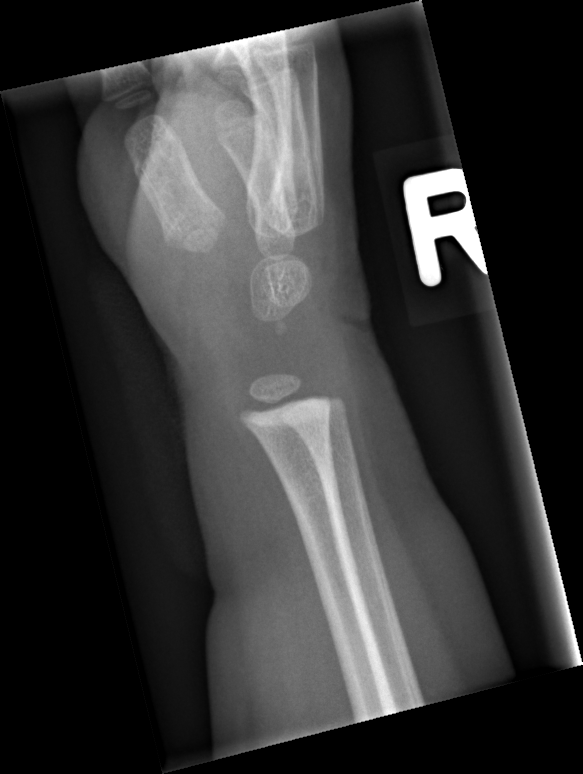

Rt pediatric wrist radiograph · lat view:
Fracture = none labeled